AP view | Lt wrist radiograph | presentation radiograph 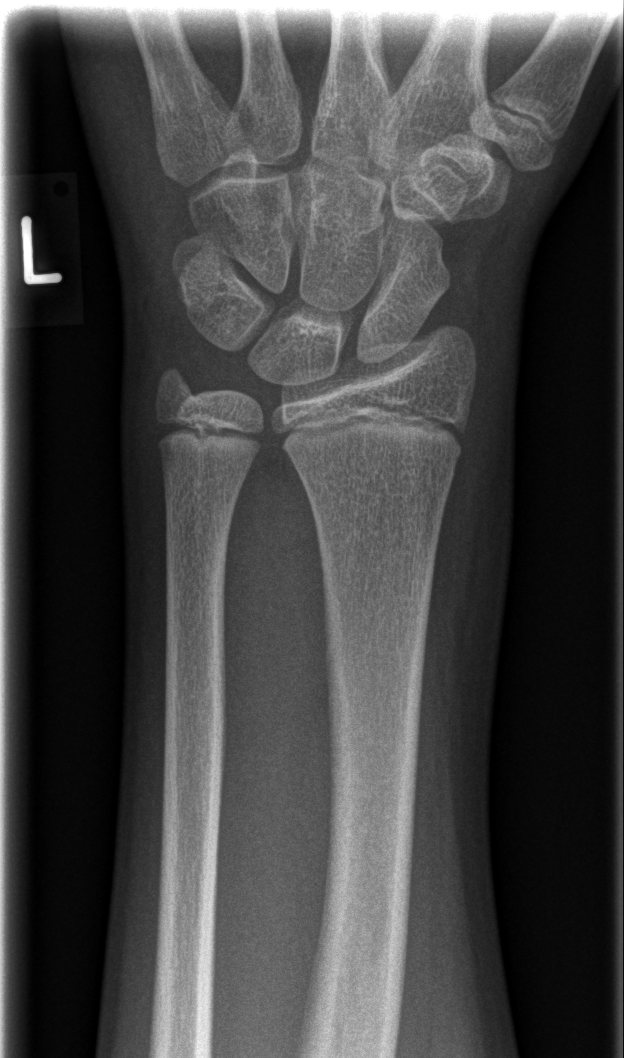

No fracture annotation.